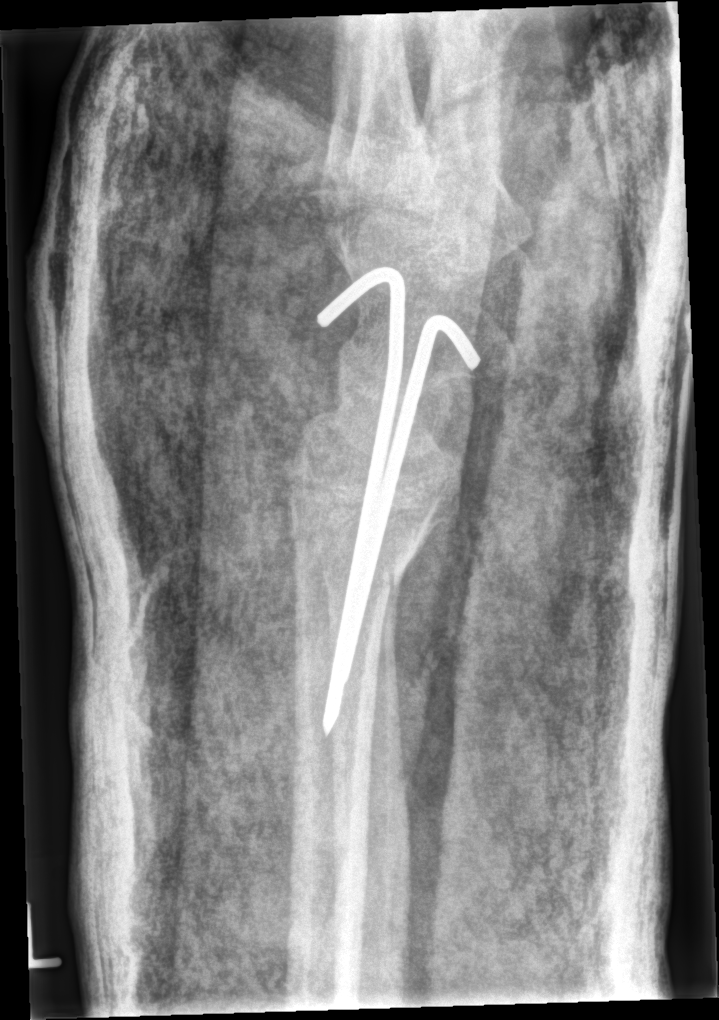 Lateral view, left wrist plain radiograph of the wrist, in cast, 719x1020.
Findings: Fx — [x1=290, y1=518, x2=417, y2=605]. Hardware — [x1=318, y1=269, x2=481, y2=737].